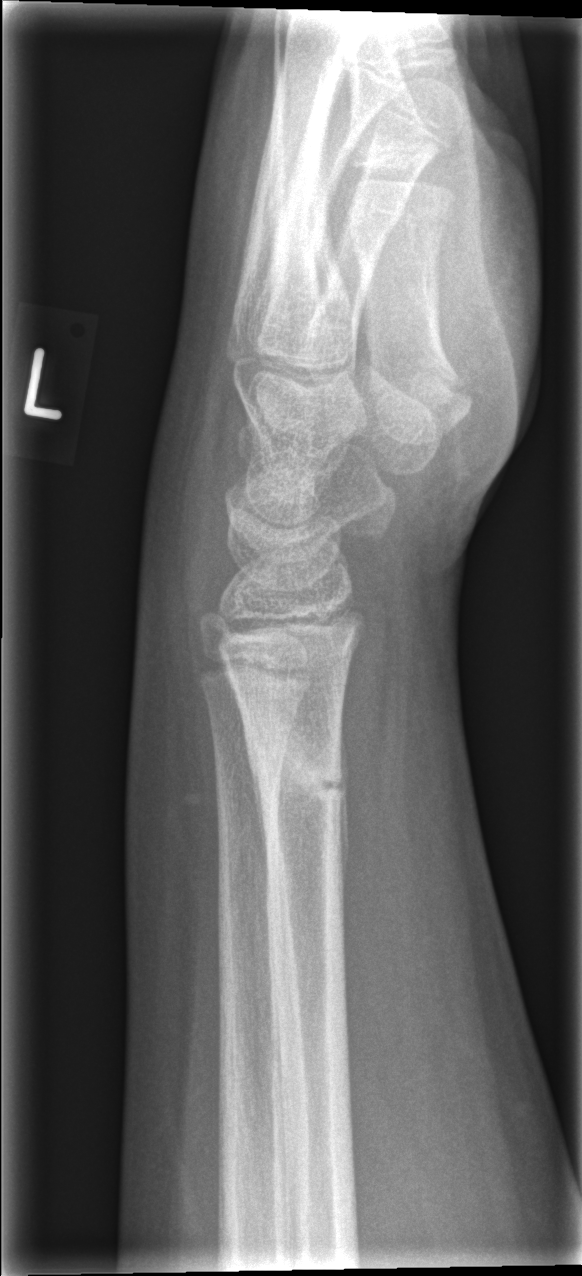 Left wrist pediatric wrist radiograph | lat | 12-year-old boy | detector: Siemens | image width 83.8 mm.
(bounding boxes in image-pixel xyxy)
Fx: [x1=243, y1=713, x2=346, y2=803]
Periosteal reaction: [x1=234, y1=685, x2=268, y2=880]; [x1=335, y1=692, x2=349, y2=898]
AO classification: 23r-M/3.1